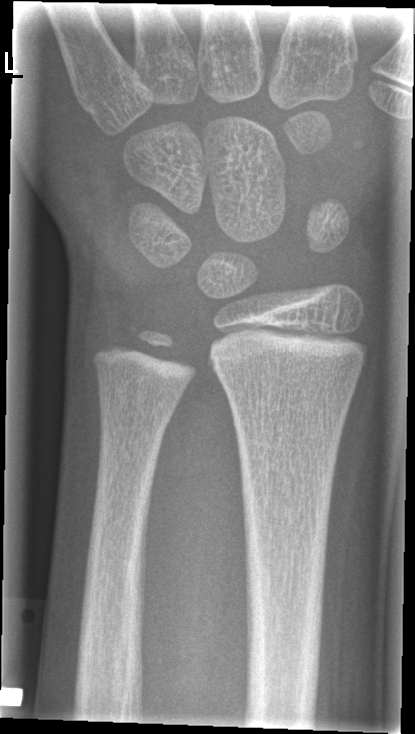
PA/AP · Lt wrist XR · initial study.
FINDINGS — No fracture labeled.